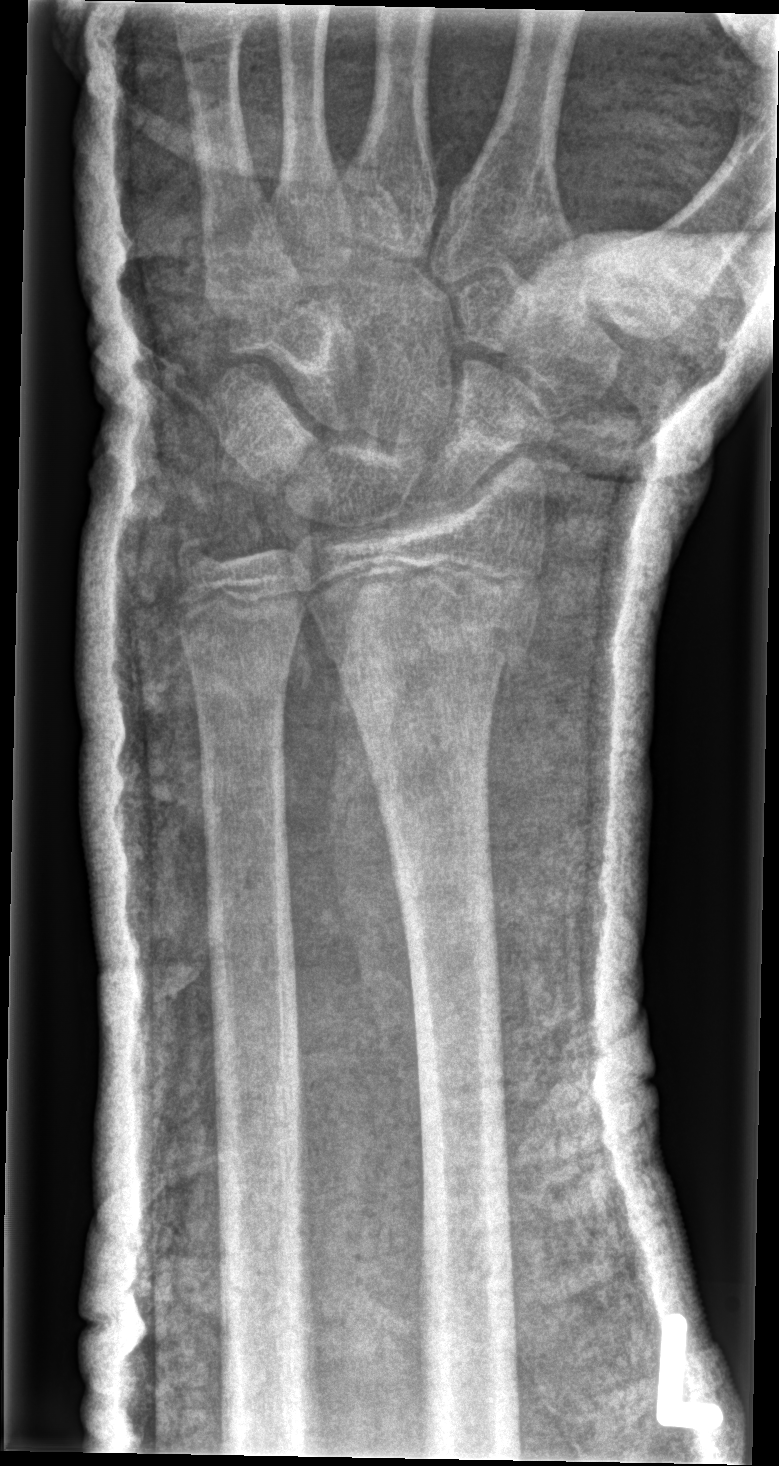

Frontal; left wrist XR; boy, 14.1 yo; in cast; image 112.2 mm wide; image size 779x1466:
Boxes as x1,y1,x2,y2 (top-left / bottom-right, pixel units). Fx — [x1=314, y1=585, x2=543, y2=695] [x1=164, y1=525, x2=232, y2=593]. AO/OTA classification: 23r-M/3.1; 23u-E/7.